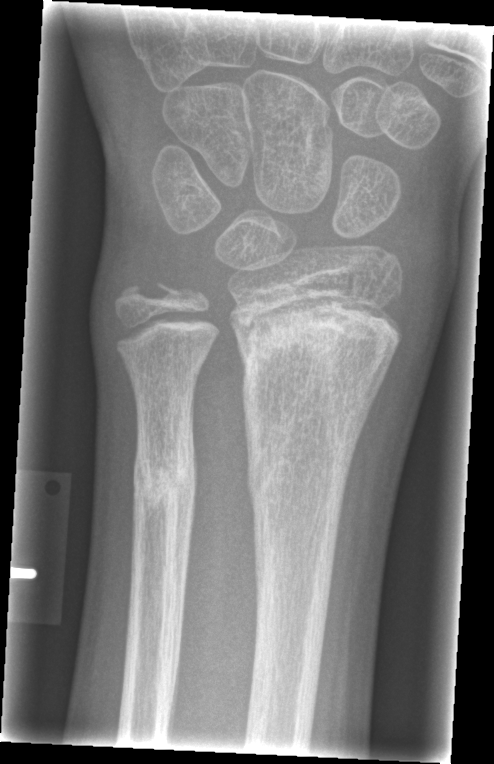
Left wrist plain radiograph of the wrist; 11.8-year-old boy; follow-up:
Findings: (boxes as x1,y1,x2,y2 (top-left / bottom-right, pixel units)) Osteopenia. AO/OTA classification: 23r-E/2.1; 23u-M/3.1; 23u-E/7. Bone fractures — [x1=237, y1=296, x2=407, y2=512]; [x1=135, y1=445, x2=194, y2=523]; [x1=111, y1=275, x2=189, y2=308].